Left wrist radiograph | frontal view | 14.1-year-old girl | detector: Siemens | image width 84.0 mm: 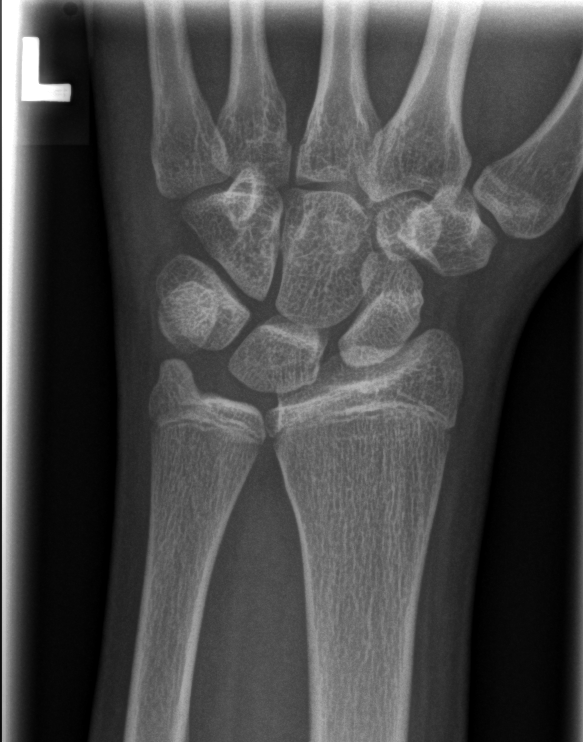

Fx: none labeled